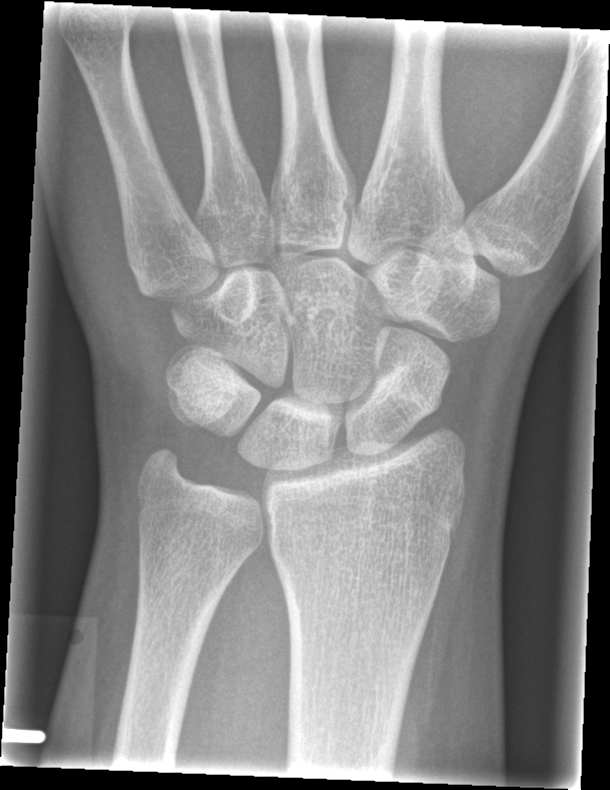

Left wrist pediatric wrist radiograph · AP · initial study · image width 87.8 mm · 610x790:
Fracture: none labeled.